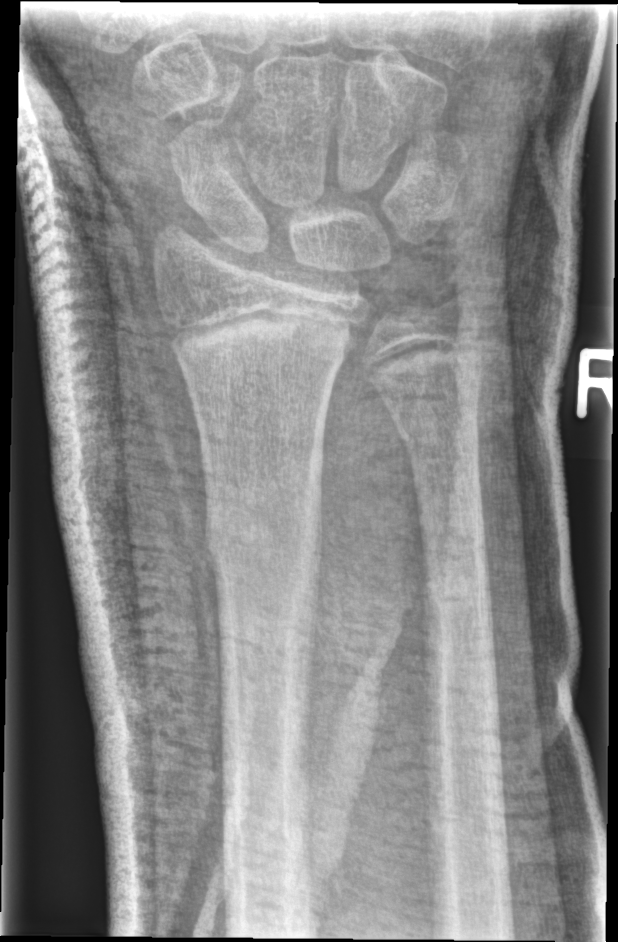
Rt wrist plain film · PA · boy, 13.3 yo · follow-up · 618 by 942 pixels:
* Fracture classified AO/OTA 23r-M/3.1; 23u-M/2.1.
* Two fractures at [x1=198, y1=458, x2=324, y2=603] [x1=398, y1=415, x2=483, y2=467].